Rt wrist XR · frontal projection · 11.5-year-old girl.
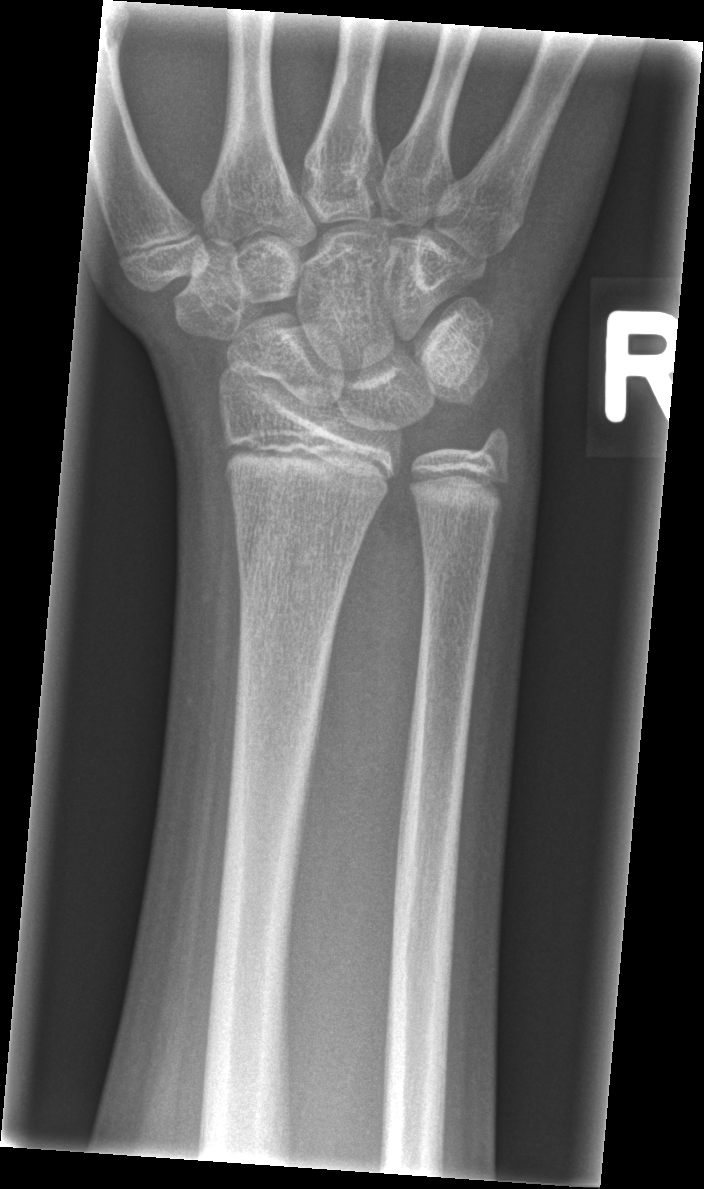
Q: Is there a fracture?
A: Fx: none